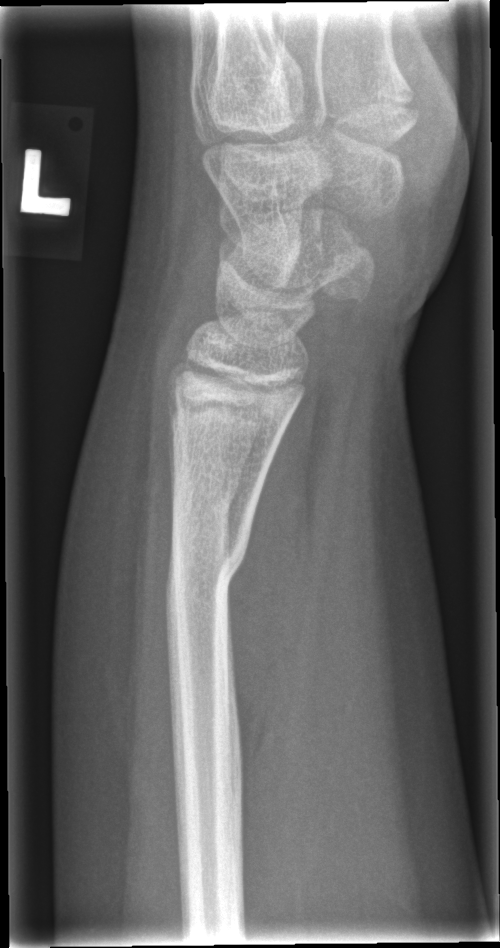 L wrist radiograph | lateral | age 11.6 y, boy —
AO code: 23-M/2.1
Pronator sign: 1 @ bbox(204, 347, 345, 784)
Fracture: 2 @ bbox(161, 532, 252, 619) bbox(167, 462, 243, 524)